PA projection; Lt wrist plain film; pediatric patient (boy, age 15.4); Siemens.
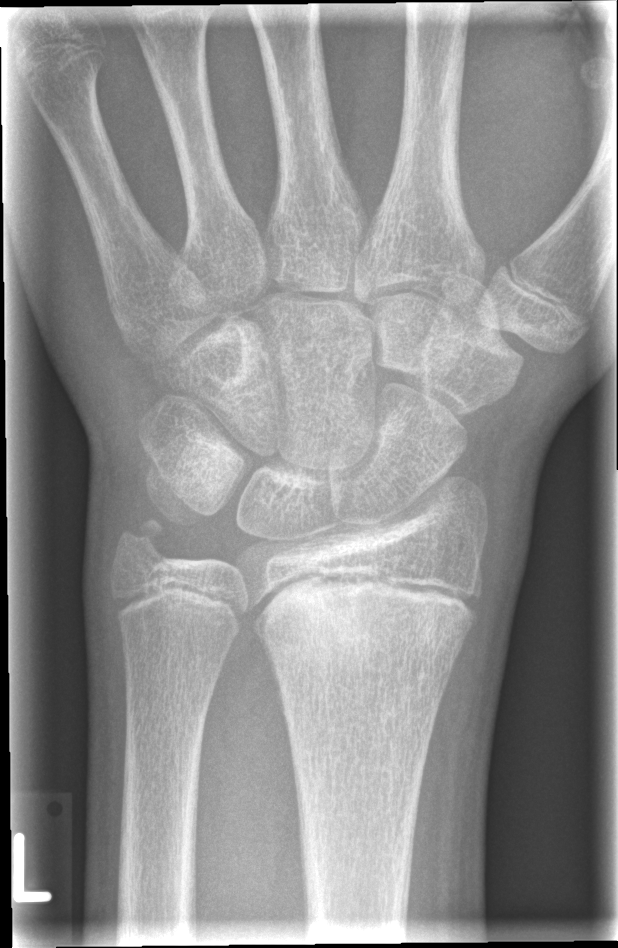
bone fracture: (left=256, top=565, right=483, bottom=696) (left=106, top=503, right=180, bottom=575)
osteopenia: present